Right wrist plain film · PA/AP · 12.6-year-old boy · presentation radiograph.

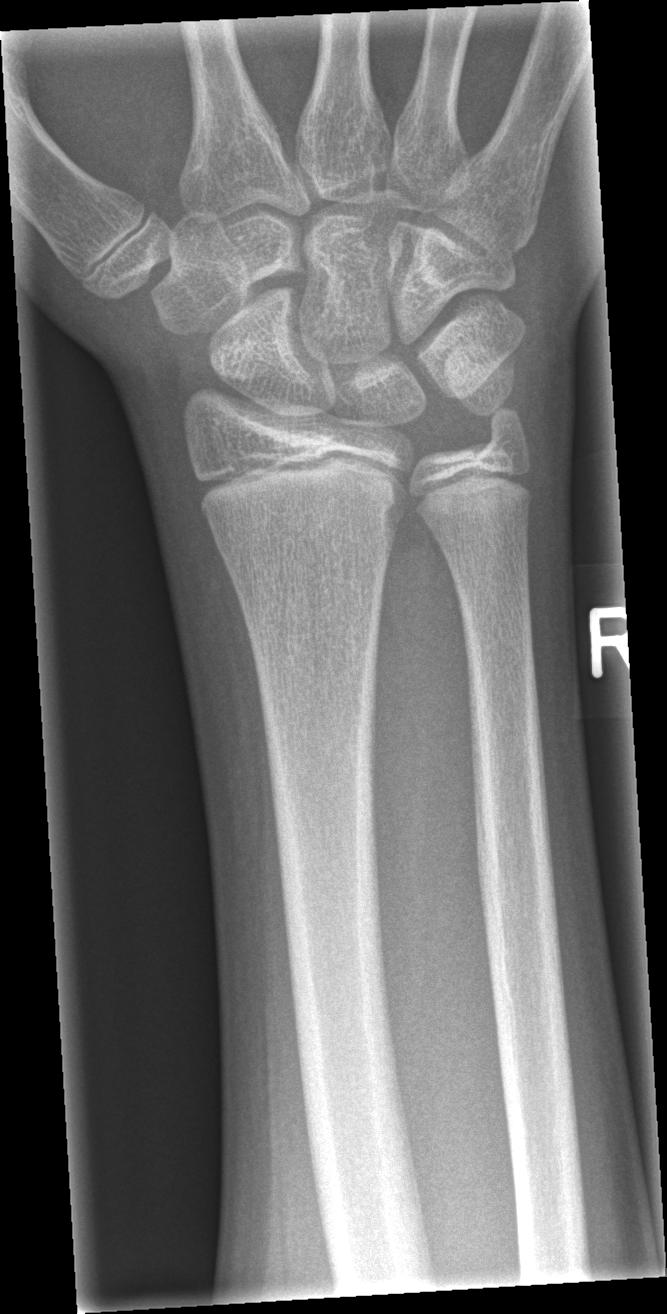
Fx: present but not clearly seen in this view